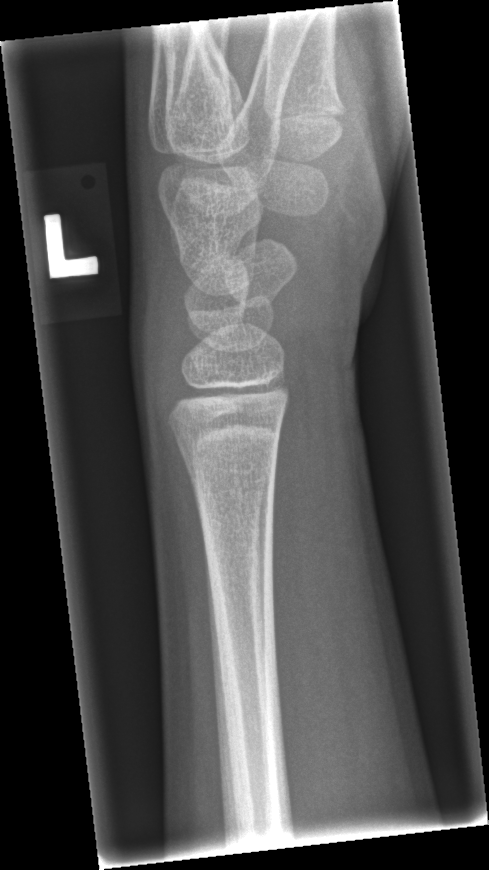
Left wrist pediatric wrist radiograph; lateral view; boy, 9.5 yo; 489x870:
No fracture bounding box.